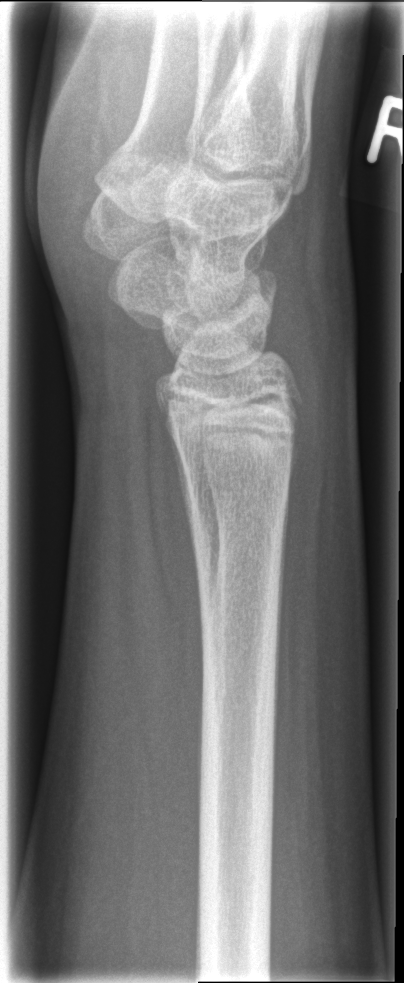 Lat; right wrist X-ray
FINDINGS — Fracture: none labeled.